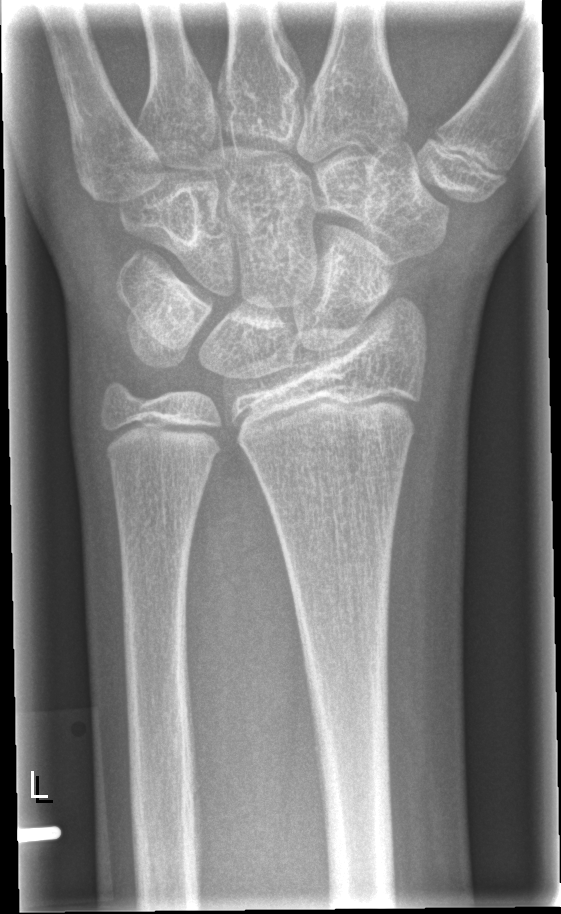 Left wrist pediatric wrist radiograph · posteroanterior · pediatric patient (female, age 13) · 561 x 914 px —
* No fracture labeled.